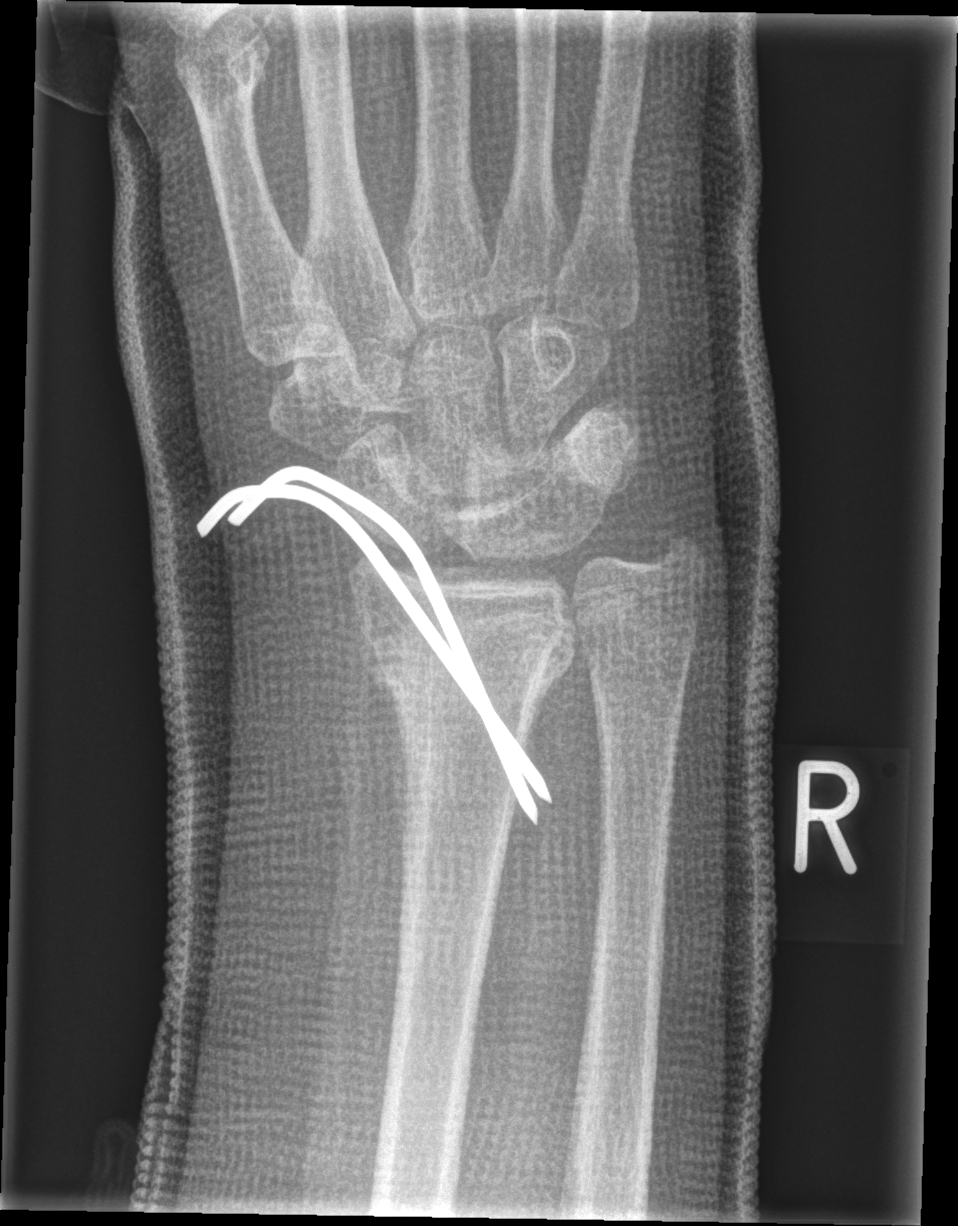
Frontal, Rt pediatric wrist radiograph, follow-up, cast in situ, image size 958x1226:
* Pixel coordinates, top-left origin, xyxy.
* Two Fx at (357, 597, 578, 778) (648, 520, 711, 587).
* One metallic implant at (195, 464, 555, 826).
* Fracture classified AO/OTA 23r-M/3.1; 23u-E/7.